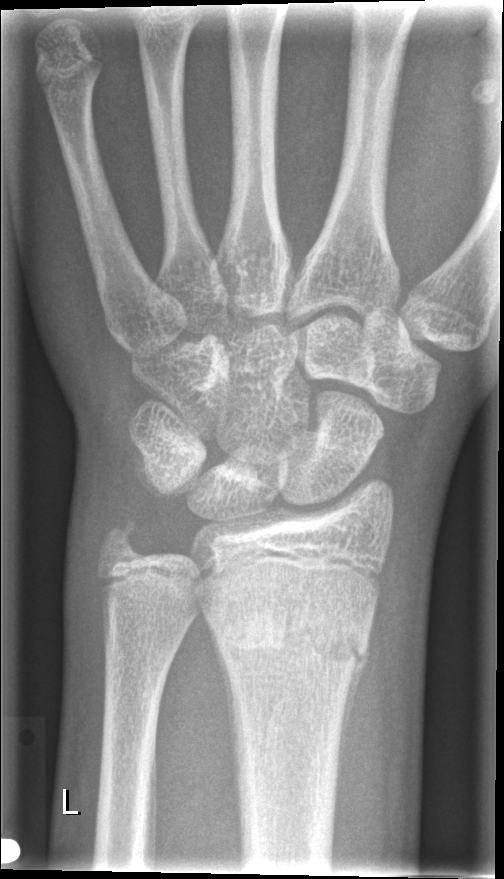

Frontal · Lt wrist radiograph
FINDINGS — (pixel coordinates, top-left origin, xyxy) AO code 23r-M/3.1; 23u-E/7. Osteopenic. Bone fracture identified at 208,597,375,671
  93,512,148,569. Periosteal reaction — 334,625,373,820.